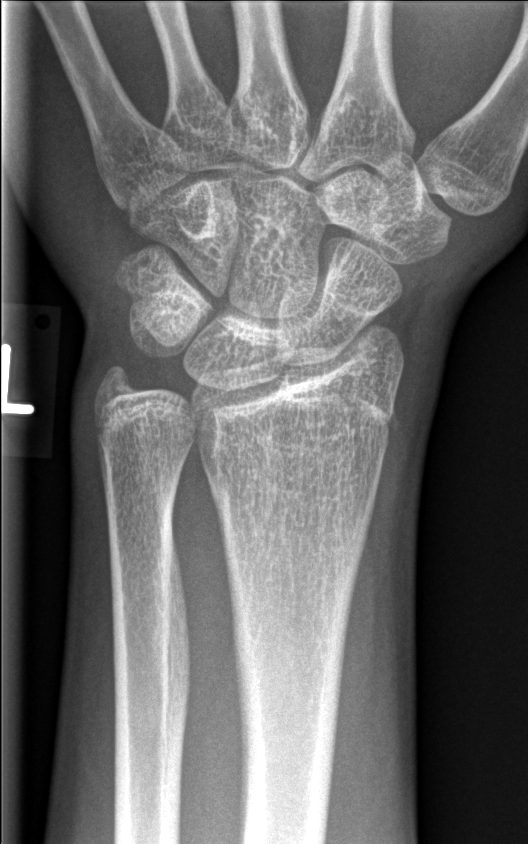 Posteroanterior, L wrist radiograph —
Findings: No fracture annotation.